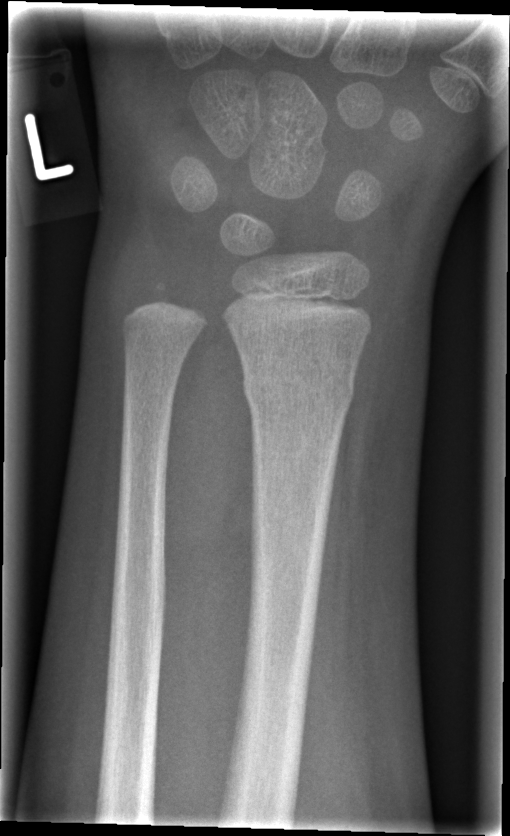

Posteroanterior projection | left wrist plain radiograph of the wrist | pediatric patient (girl, age 6.8) | 510x836:
fracture: 1 @ [239, 364, 358, 417]